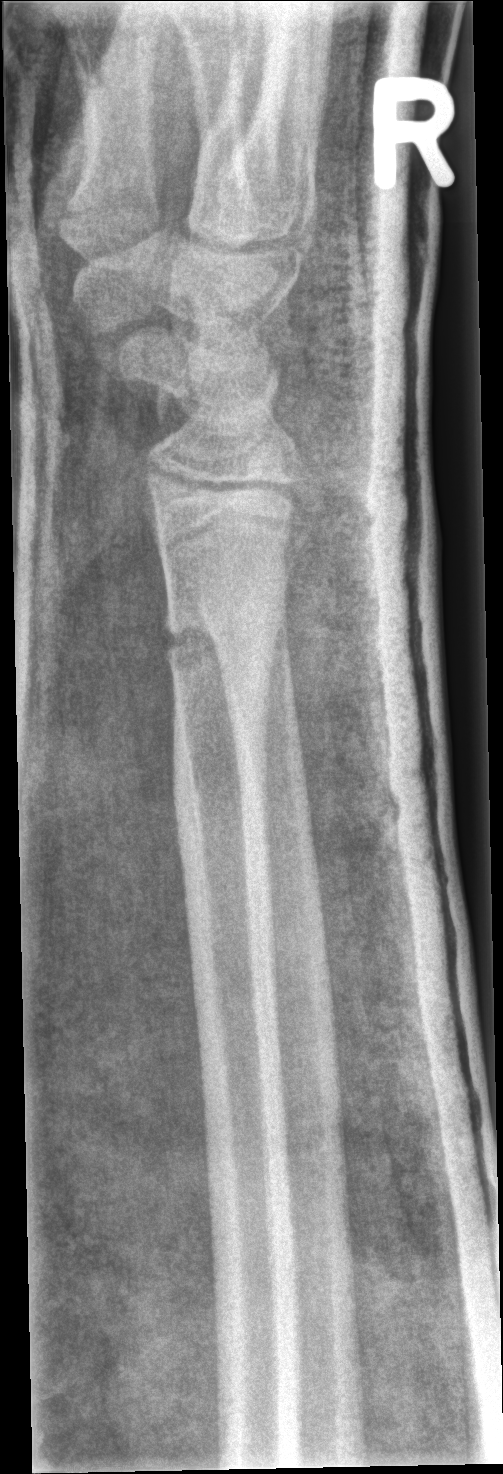
Lat | right pediatric wrist radiograph | follow-up study | 72.4 mm image width | 503 x 1474 px:
FINDINGS: Fx: <160,598>-<289,678>. AO/OTA classification: 23r-M/3.1; 23u-E/7.